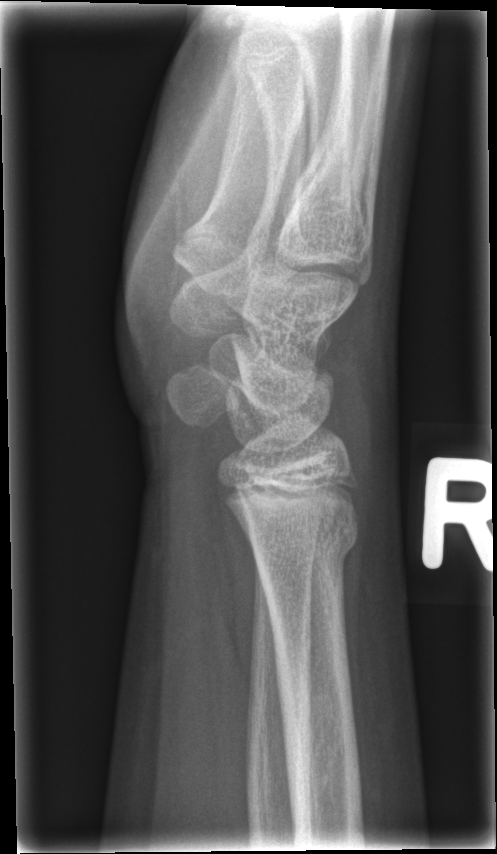

Lat projection; right wrist X-ray; detector: Siemens; 71.6 mm image width:
Fracture classified AO/OTA 23r-M/2.1.
Fracture identified at (244, 498, 366, 588).